Left wrist radiograph, lat projection, image width 187.8 mm

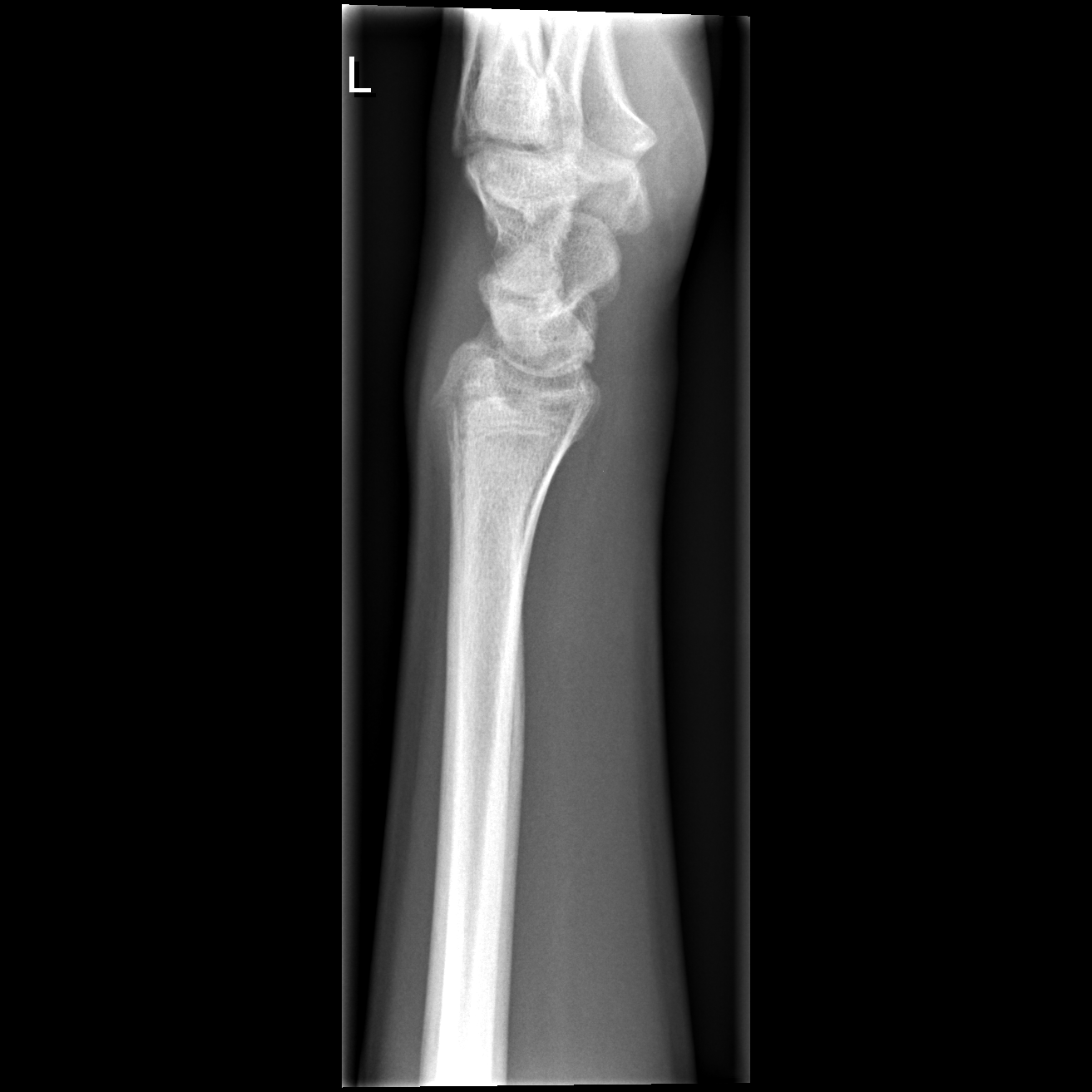 Findings: Reduced bone mineral density. Fracture classified AO/OTA 23r-E/7. Fracture present, though not clearly seen in this view.